Right wrist X-ray, frontal:
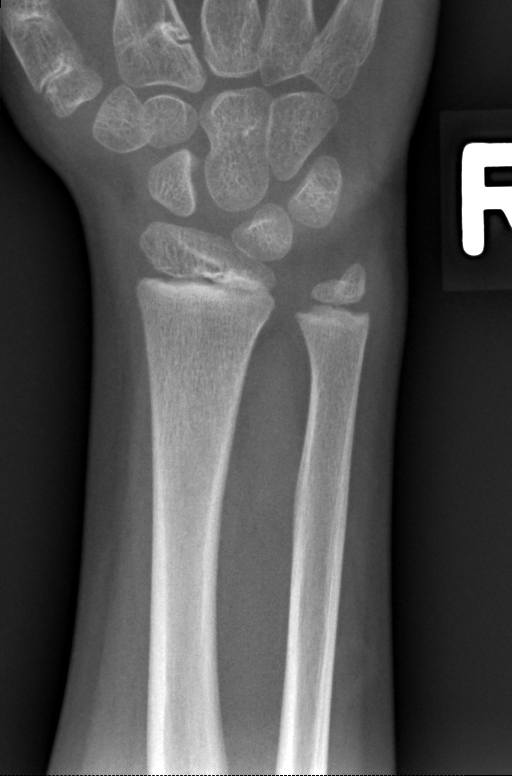 FINDINGS — No fracture labeled. One bone anomaly at 263,242,375,360.